Rt wrist radiograph, lateral, 17.3y M, image width 90.9 mm: 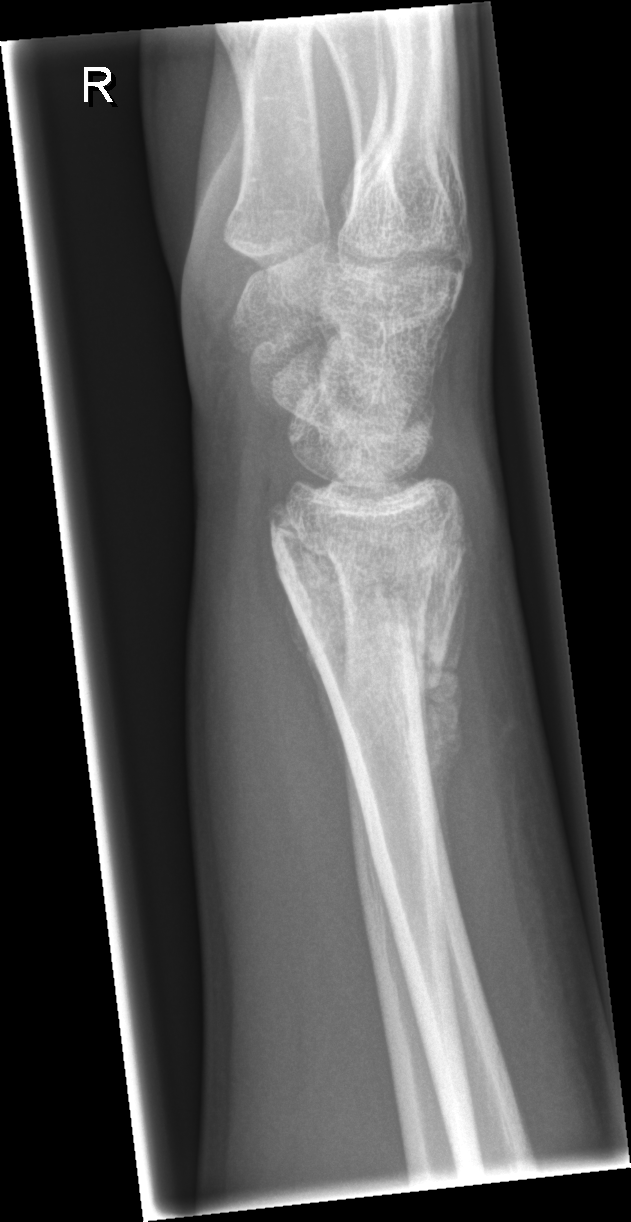
FINDINGS: (boxes as x1,y1,x2,y2 (top-left / bottom-right, pixel units)) Periosteal reaction — <284,597>-<368,807>, <418,575>-<472,896>. Reduced bone mineral density. Fx identified at <267,502>-<474,690>. Soft-tissue finding identified at <181,534>-<371,993>.